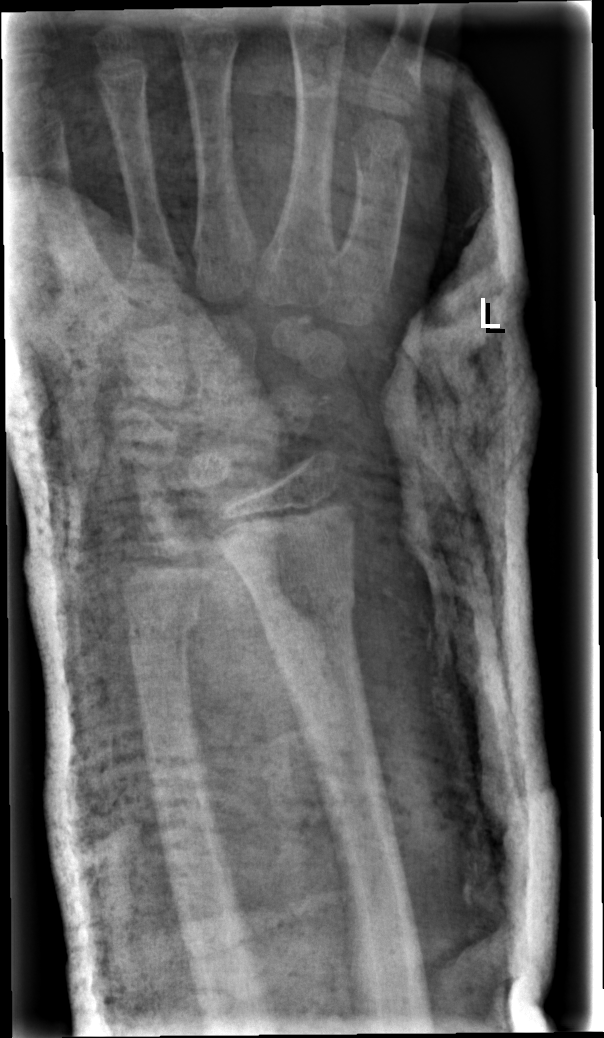
Frontal, Lt wrist plain film, age 5.1 y, girl, Siemens, image width 87.0 mm —
Q: Locate any fractures.
A: Fx identified at 255 578 362 650 | 123 606 203 646
Q: What is the AO/OTA classification?
A: AO code 23-M/3.1